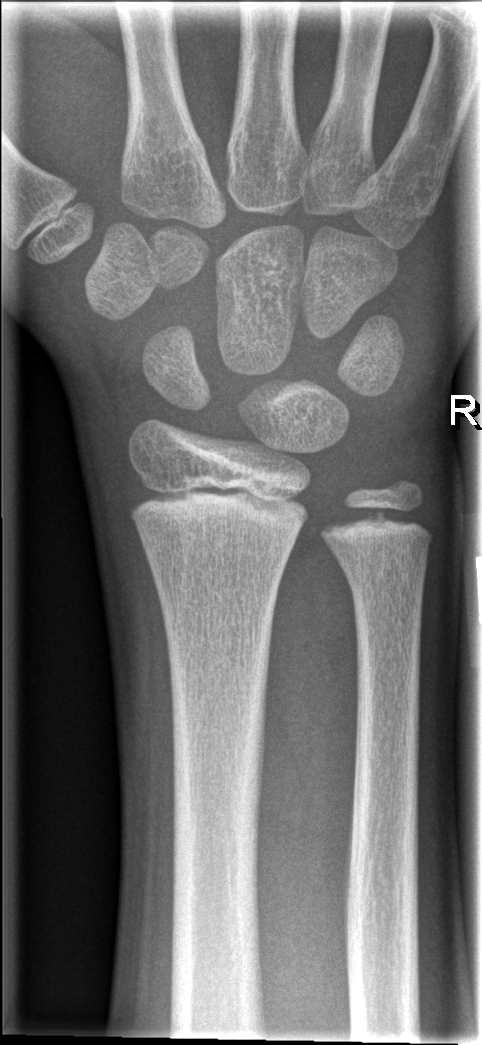
Right wrist plain film · PA view.
Findings: Fx: none.